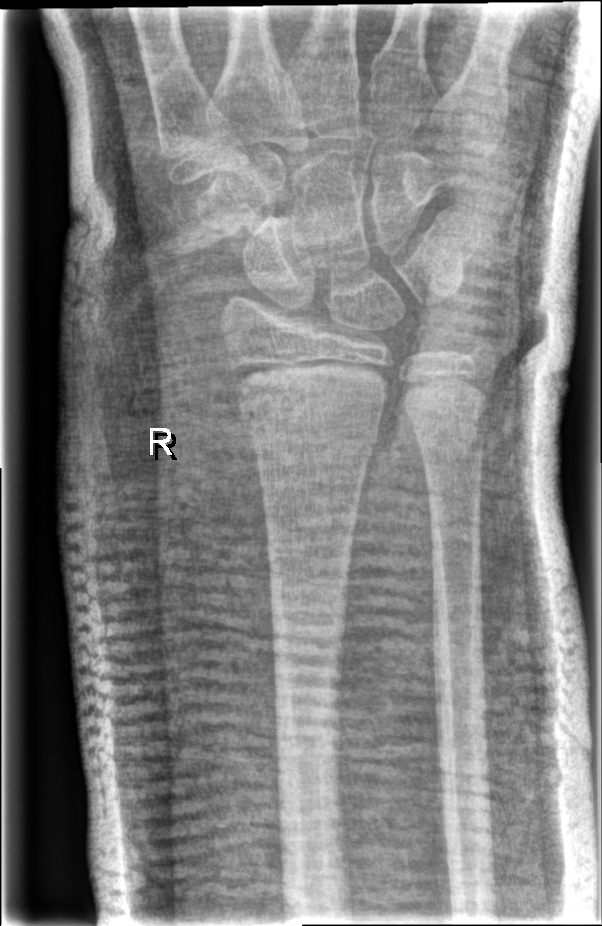

R wrist plain film | AP | age 11.5 y, female | follow-up study | 602 x 926 px:
* Pixel coordinates, top-left origin, xyxy.
* Fracture — [x1=229, y1=355, x2=387, y2=465].
* AO/OTA classification: 23r-E/2.1.